R plain radiograph of the wrist | lat | initial study | 590x771: 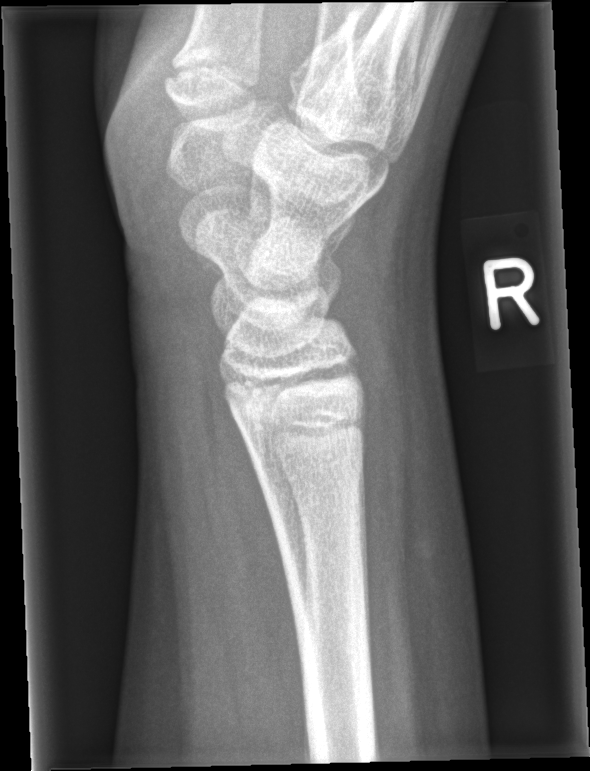
Pixel coordinates, top-left origin, xyxy.
Fracture present, but no bounding box because it is not clearly seen in this view.
Fracture classified AO/OTA 23r-E/1.
One soft-tissue swelling at 353,300,467,607.